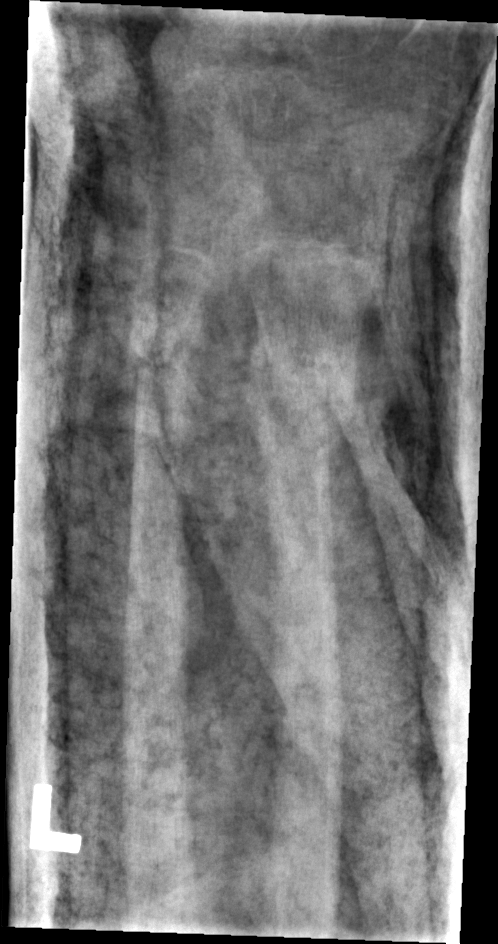

AP view | left wrist plain film | follow-up | image size 498x944.
  ao: 23-M/3.1
  fracture: 241,335,357,437; 123,314,207,382